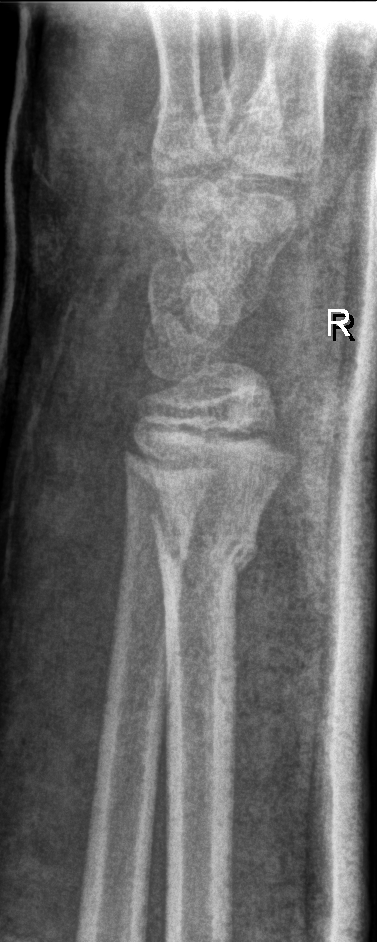 Rt wrist X-ray; lat; age 9.4 y, male:
Coordinates are [x1, y1, x2, y2] in image pixels. AO/OTA classification: 23r-M/3.1. One Fx at 151 499 260 577.